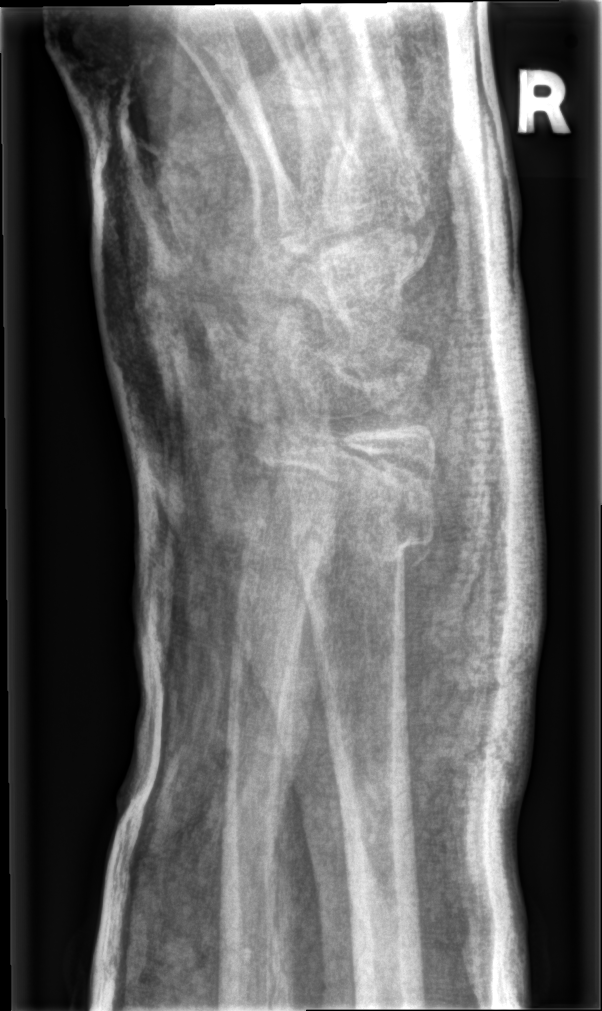
Lateral projection, right wrist XR, imaged through cast
{
  "fracture": "1 @ [x1=286, y1=500, x2=442, y2=585]",
  "ao": "23r-M/3.1; 23u-M/2.1; 23u-E/7"
}